Frontal view | Rt wrist plain film 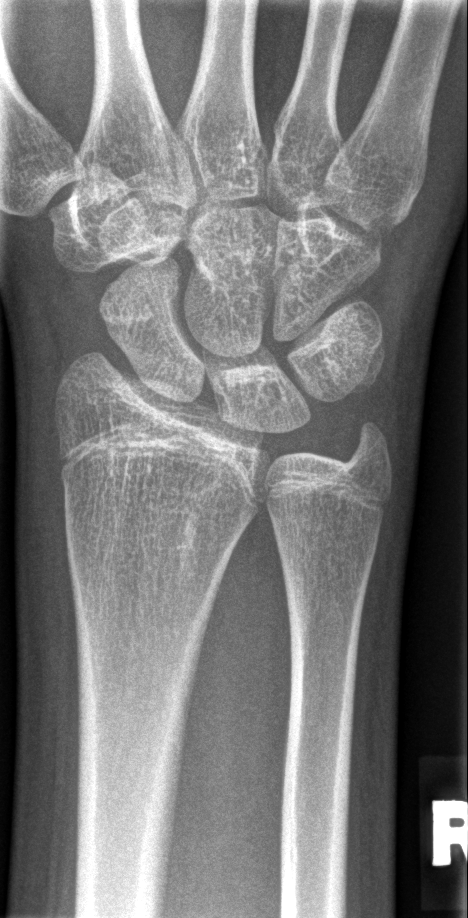
{
  "fracture": "none labeled"
}